Lt wrist X-ray · frontal projection · initial study · 107.0 mm image width:
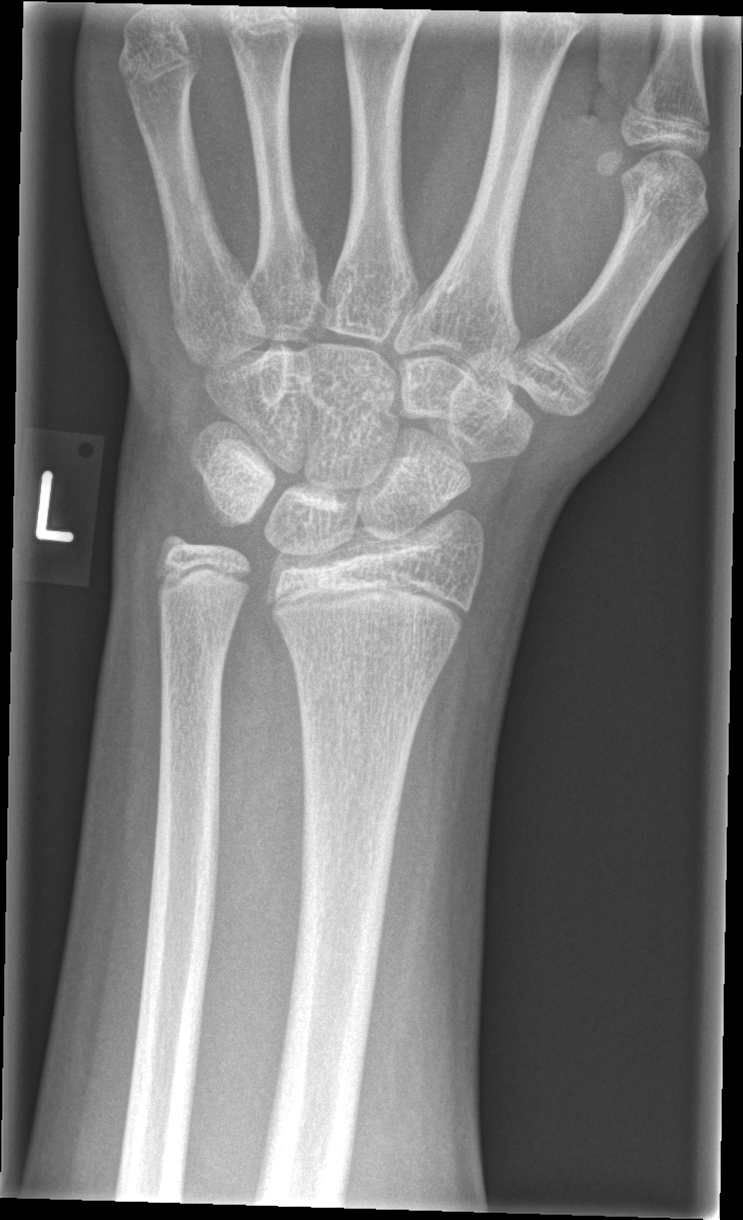

No fracture bounding box.